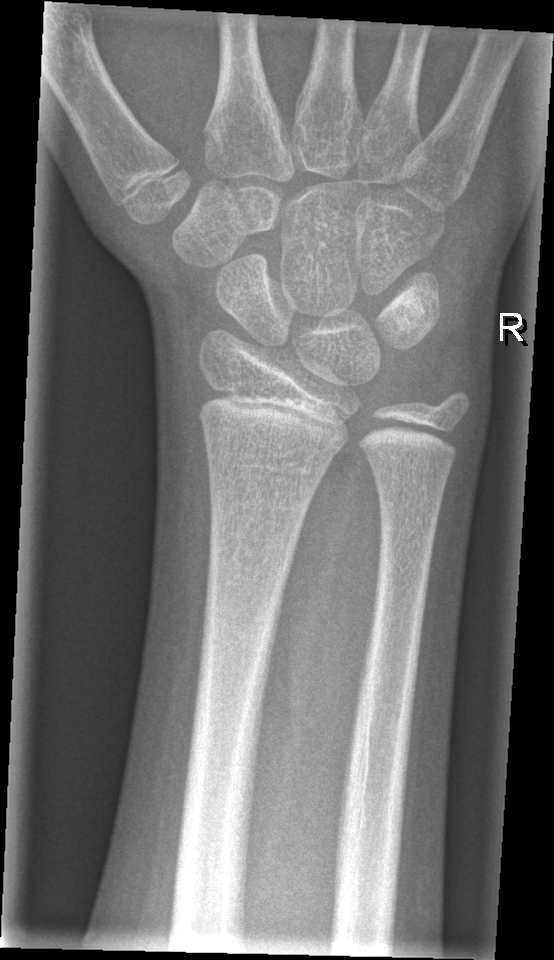
Right wrist XR; AP; 554x960 —
Fx = none labeled